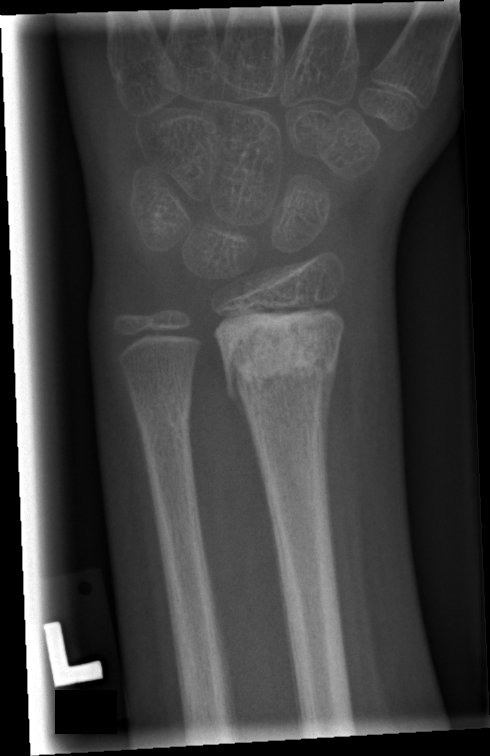
Posteroanterior, left wrist XR, pediatric patient (girl, age 8.5), Siemens:
Fx = 2 @ [216, 305, 347, 409] [129, 397, 194, 439]
osteopenia = present
AO code = 23r-M/3.1; 23u-M/2.1